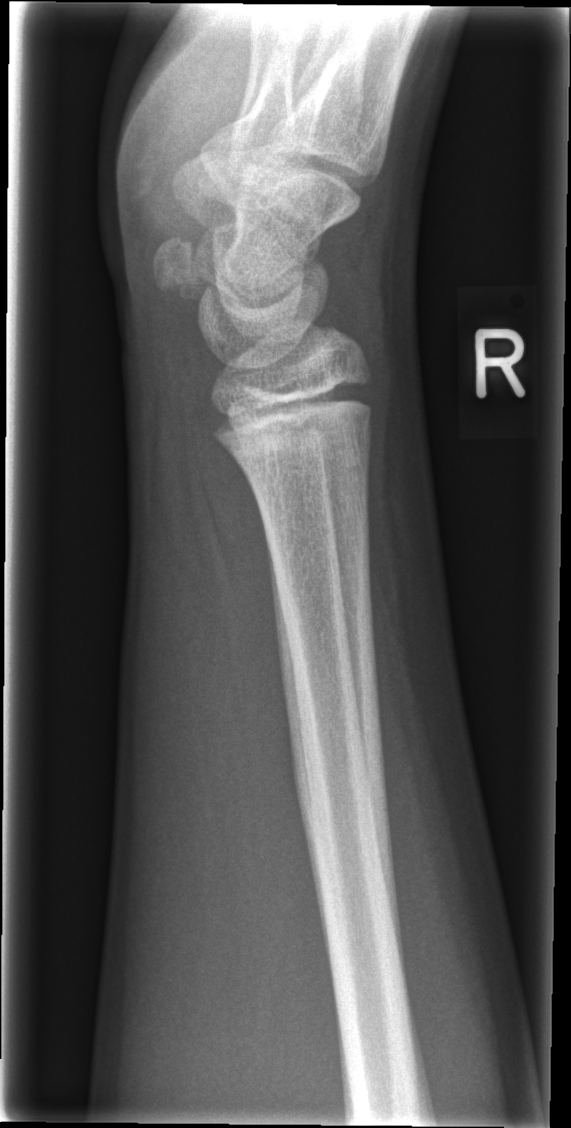 R wrist XR | lat | age 13.6 y, male | image width 82.2 mm:
No fracture labeled.